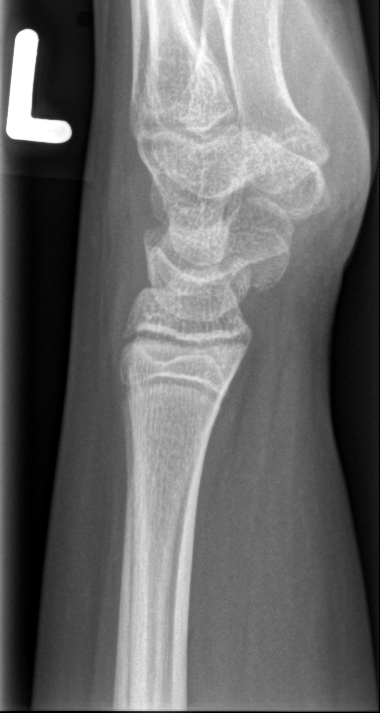

Lat view | L wrist radiograph:
• No fracture labeled.